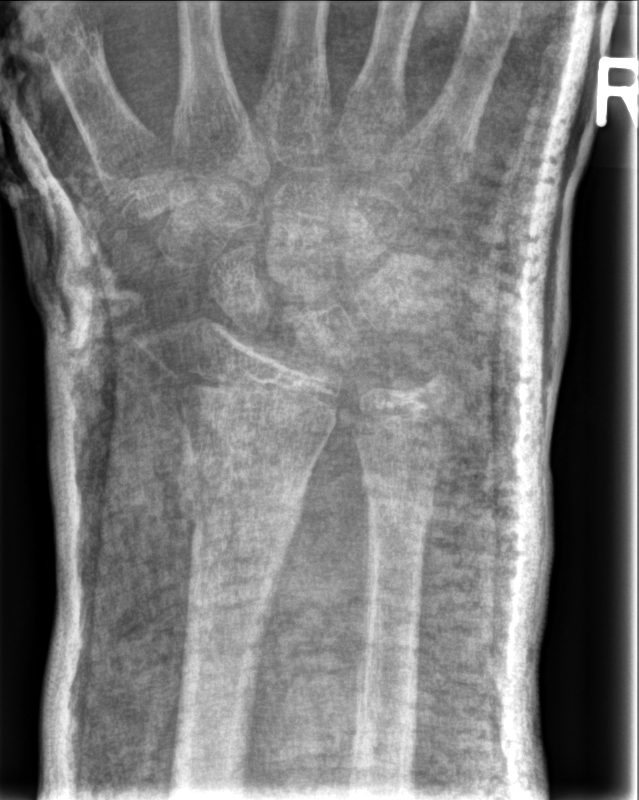

R wrist X-ray, frontal projection, 10.6-year-old female, imaged through cast:
(bounding boxes in image-pixel xyxy)
Bone fracture: 2 @ (left=172, top=463, right=308, bottom=533); (left=358, top=468, right=440, bottom=529)